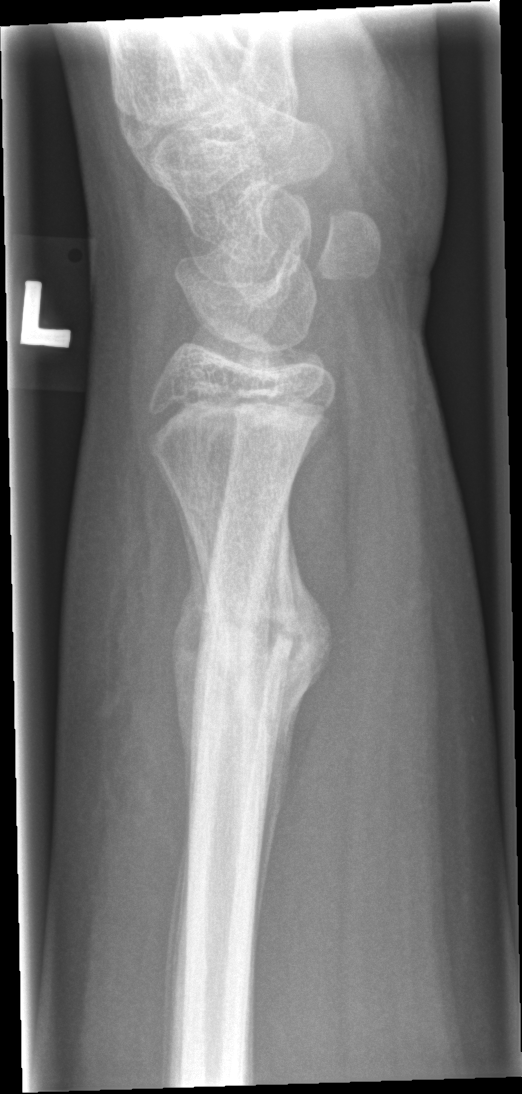

Left wrist X-ray | lateral projection | 13.5-year-old boy | follow-up study | 75.2 mm image width | image size 522x1094:
* Coordinates are [x1, y1, x2, y2] in image pixels.
* AO code 23r-M/3.1; 23u-M/2.1.
* Fx — 169 565 330 723.
* Periosteal reaction — 253 489 336 983; 160 449 209 810.
* Soft-tissue swelling — 74 410 195 946.